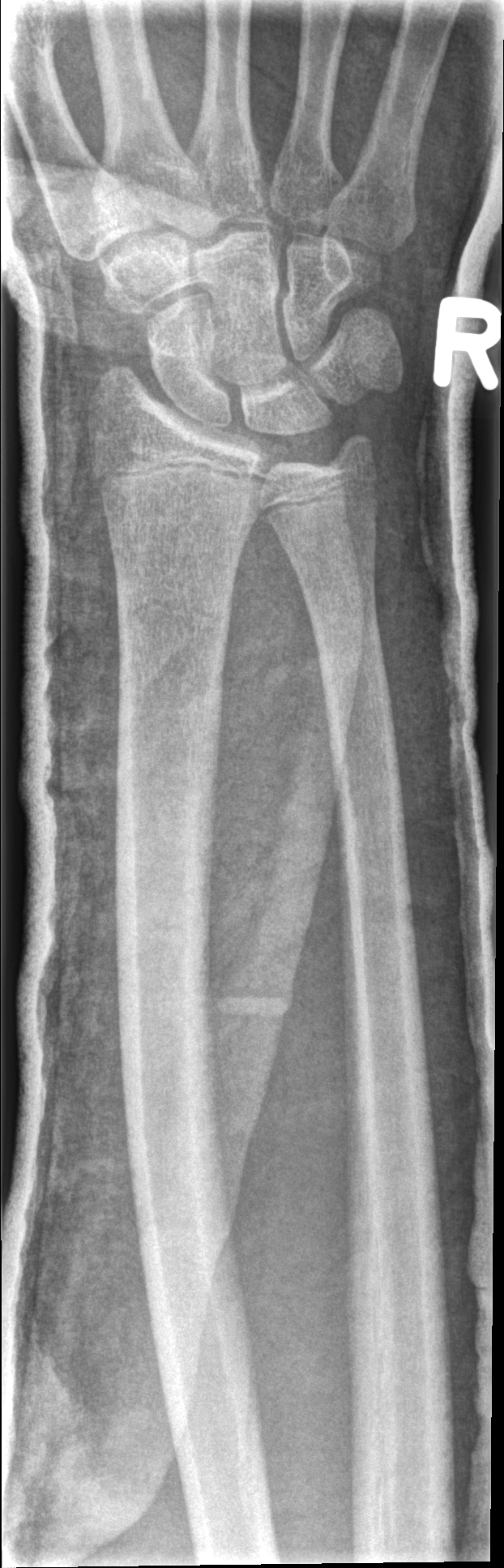 Right wrist X-ray · frontal view · subsequent exam · cast in situ:
Q: Locate any fractures.
A: Fx — (112, 570, 237, 652)
Q: AO code?
A: AO code 23r-M/2.1